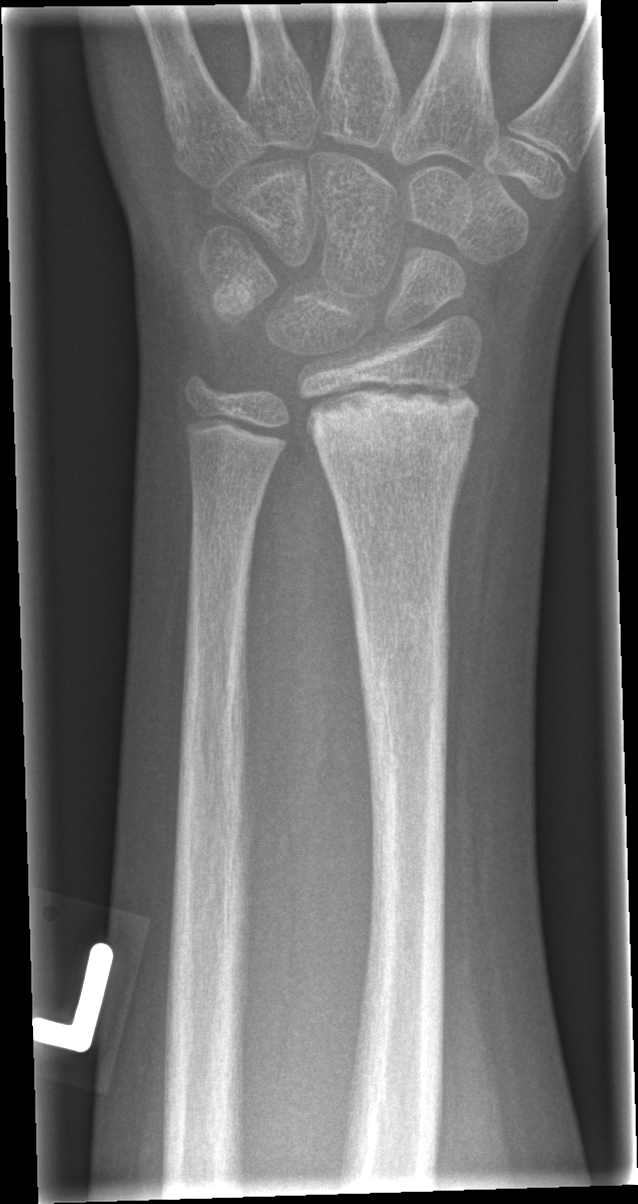

Lt pediatric wrist radiograph; PA/AP; follow-up; image size 638x1204:
osteopenia: present
ao: 23r-E/2.1
fracture: 298,374,487,472